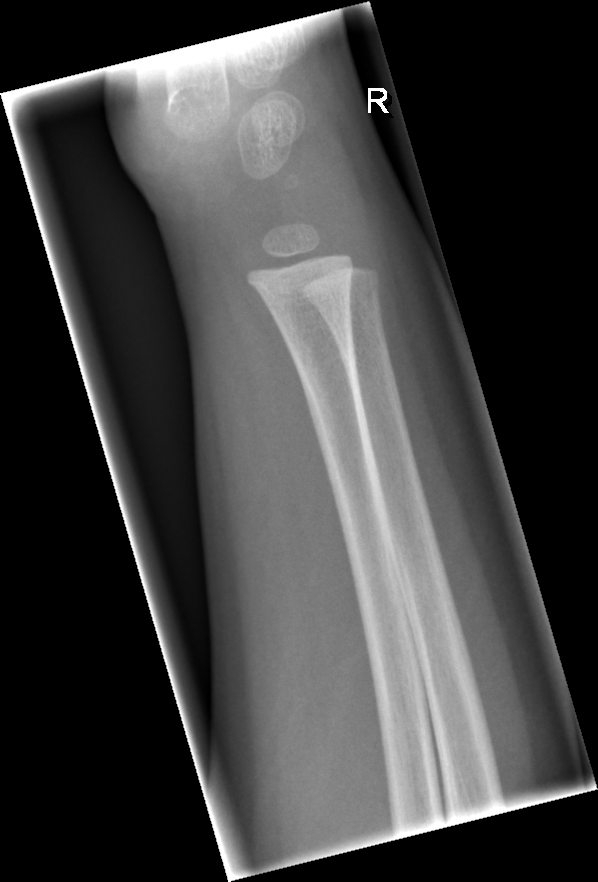

Right wrist X-ray · lateral projection · age 2.9 y, boy · initial study.
No fracture annotation.